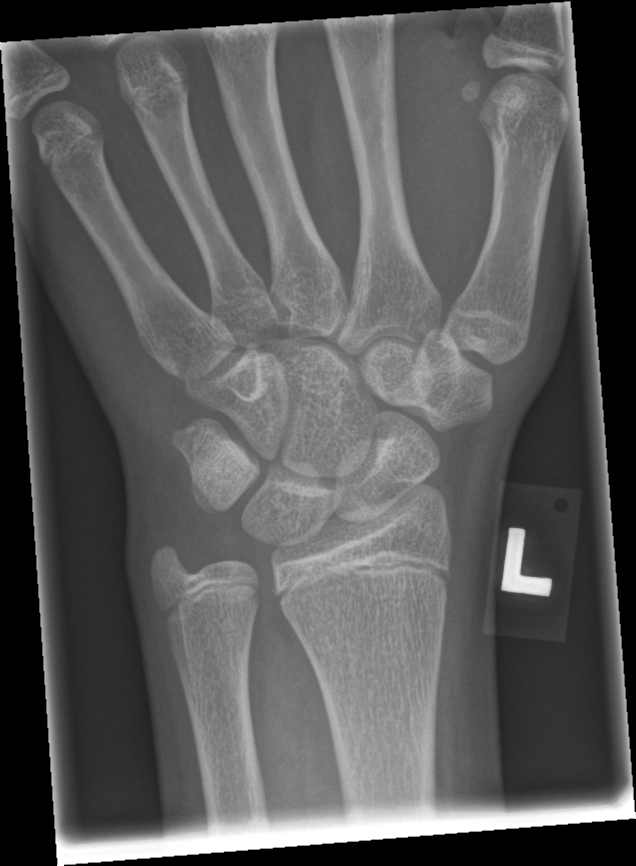 Left wrist X-ray · PA/AP view · pediatric patient (girl, age 13.9) —
Fracture = none labeled